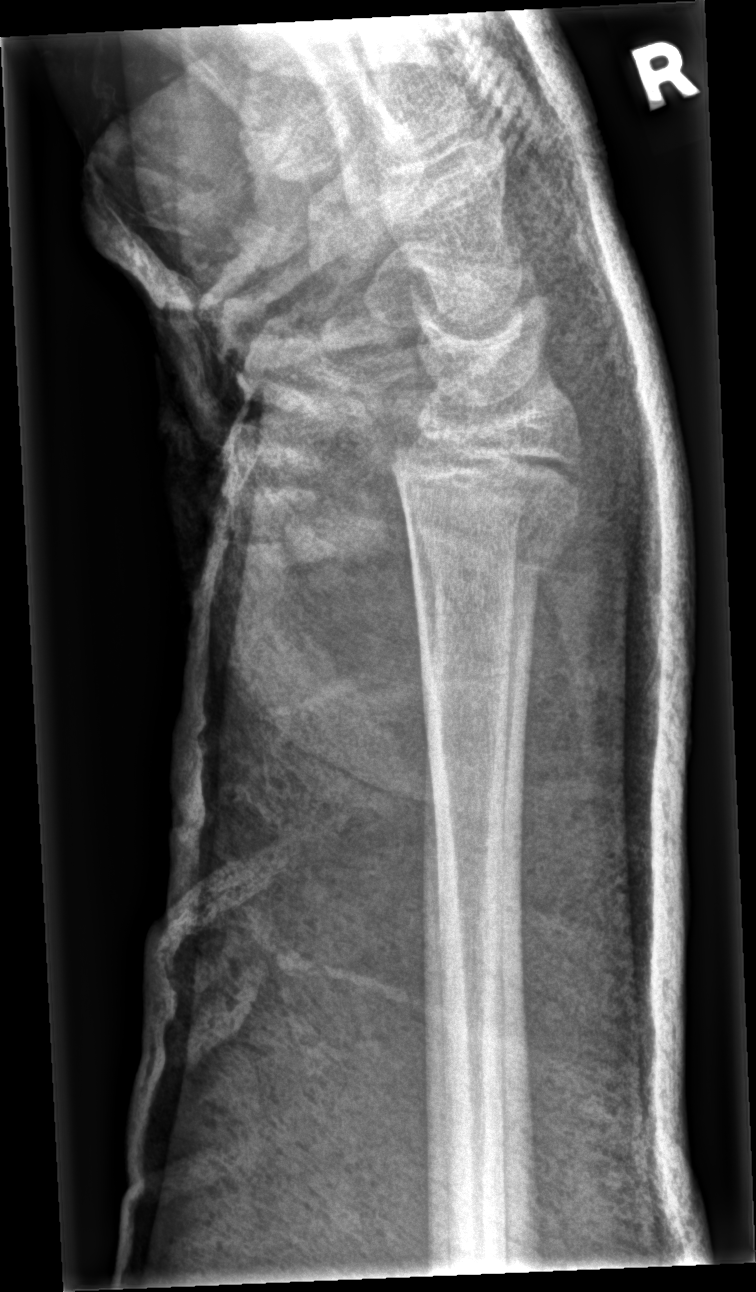 R wrist XR | lateral view | male, 14 yo | acquired on Siemens.
Pixel coordinates, top-left origin, xyxy. Bone fracture identified at 384,428,590,585.